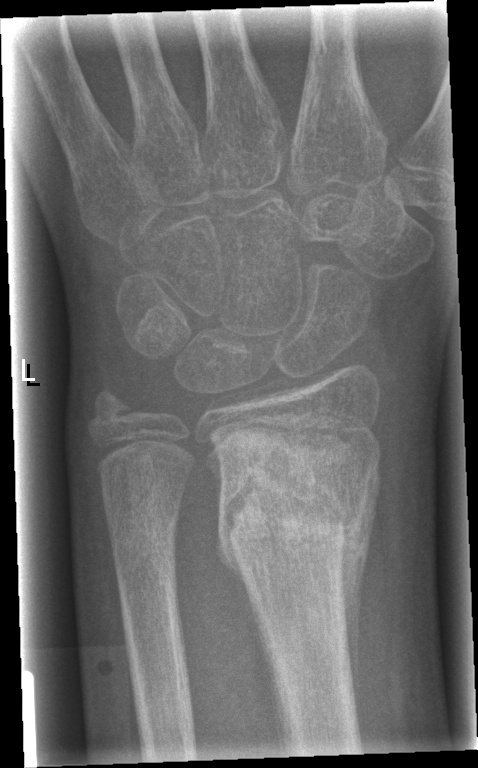
PA projection | L pediatric wrist radiograph | follow-up | Siemens:
periosteal new bone = 2 @ 337,458,382,730 | 217,527,252,600
fracture = 202,428,384,593; 83,388,143,432